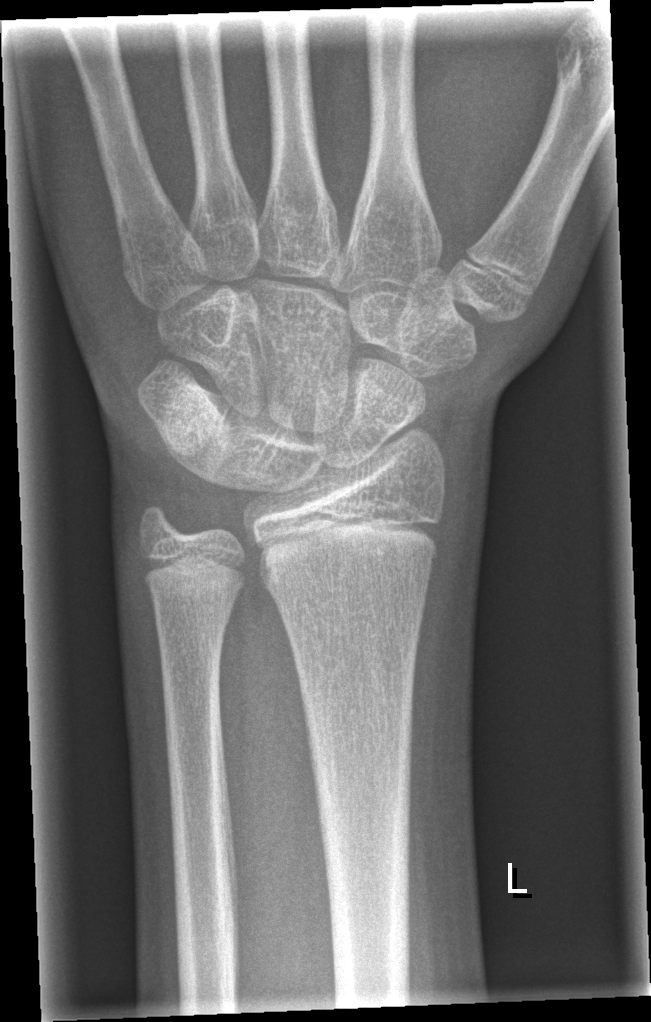
Frontal view, left wrist plain film, age 12.2 y, girl, presentation radiograph.
{"fracture": "none labeled"}